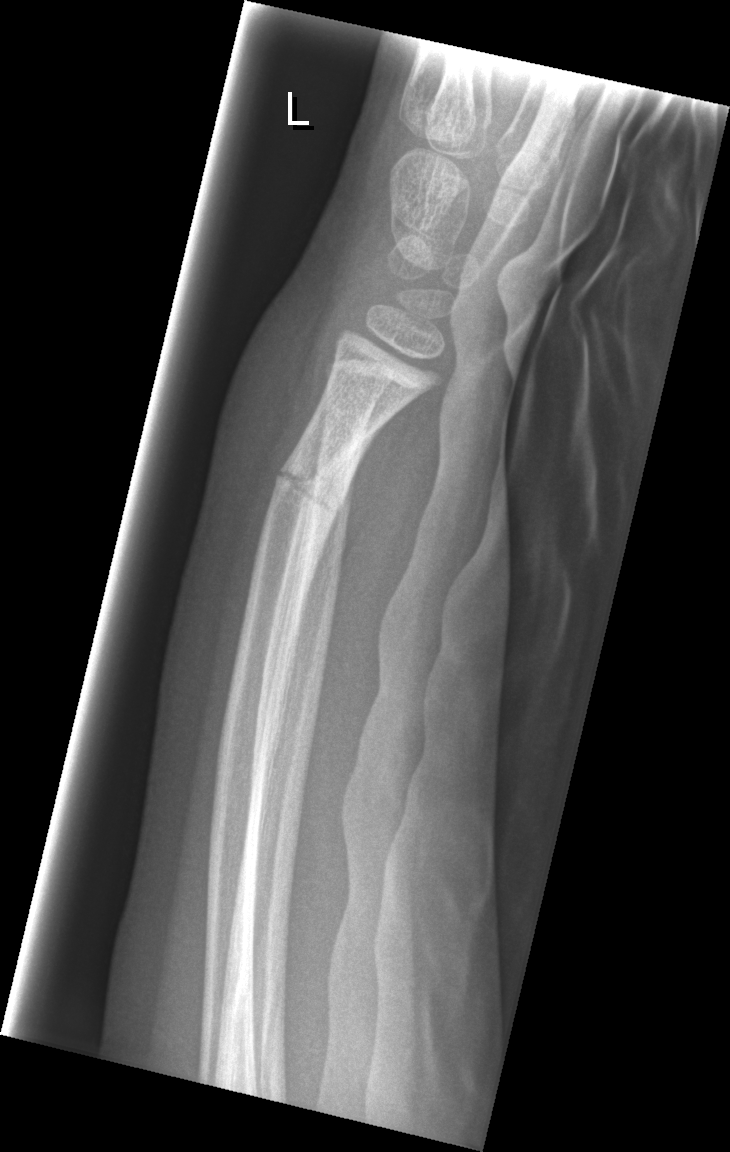 Lat; left wrist X-ray; 5.1-year-old girl.
Pixel coordinates, top-left origin, xyxy.
One Fx at 262 460 355 529.
Soft-tissue finding identified at 194 281 325 549.